Lateral projection, R pediatric wrist radiograph, 12.8y M, Siemens 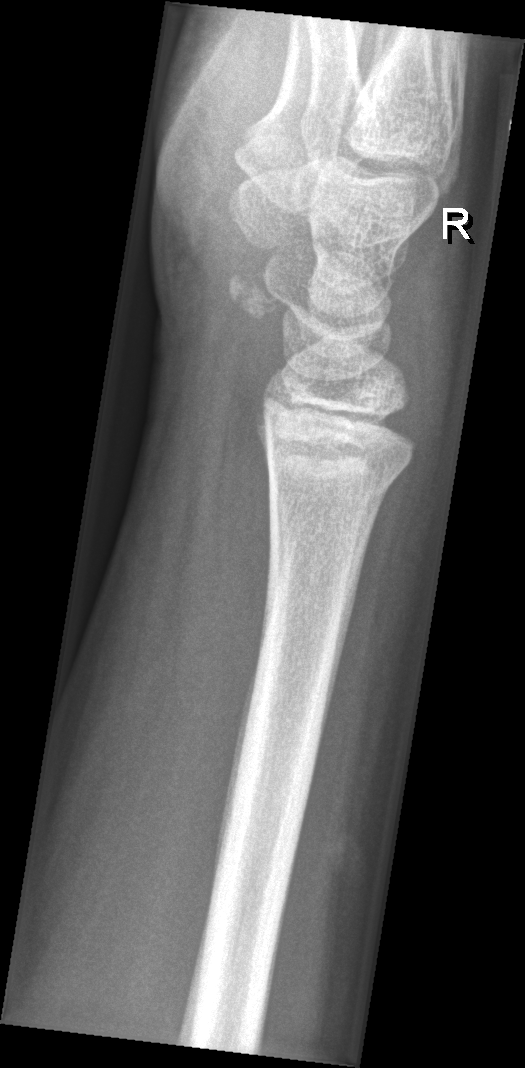

Bounding boxes in image-pixel xyxy. Bone fracture — [x1=264, y1=446, x2=415, y2=512]. AO/OTA classification: 23r-M/2.1.